Lat projection · left pediatric wrist radiograph · cast present — 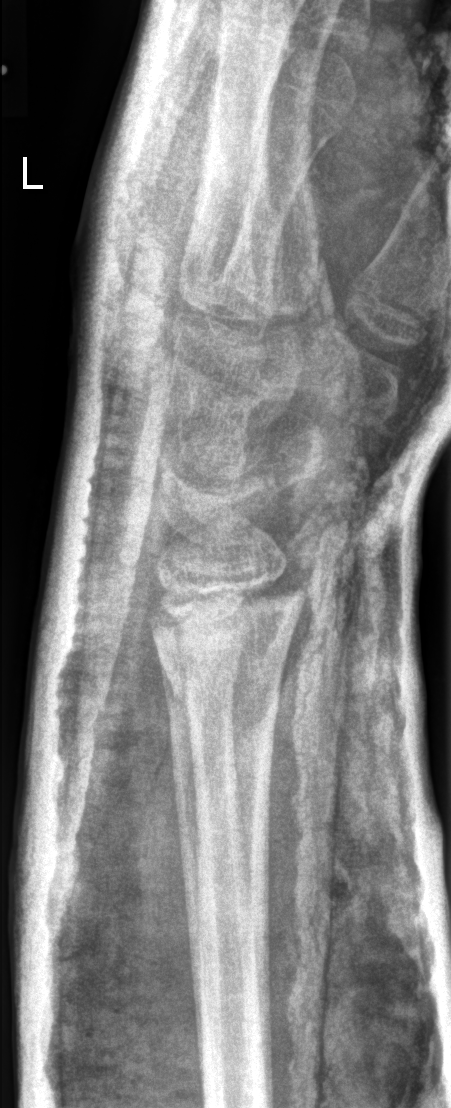

Fracture: [x1=142, y1=579, x2=312, y2=712]
AO code: 23r-E/2.1; 23u-E/7